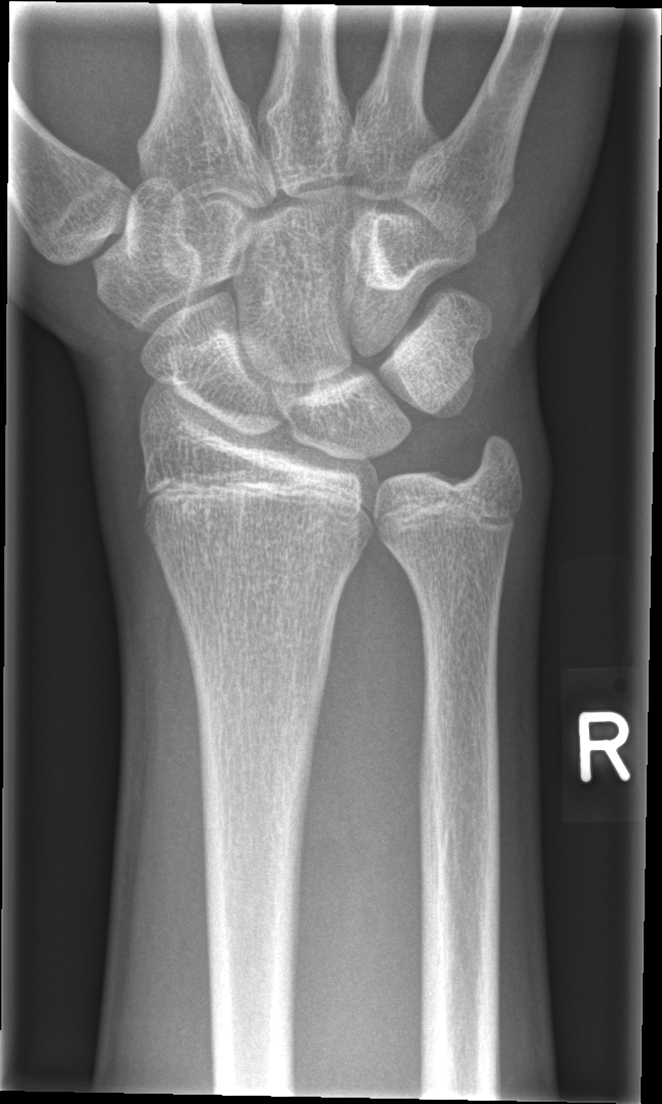 Right wrist radiograph; PA view; index exam
  fracture: none labeled